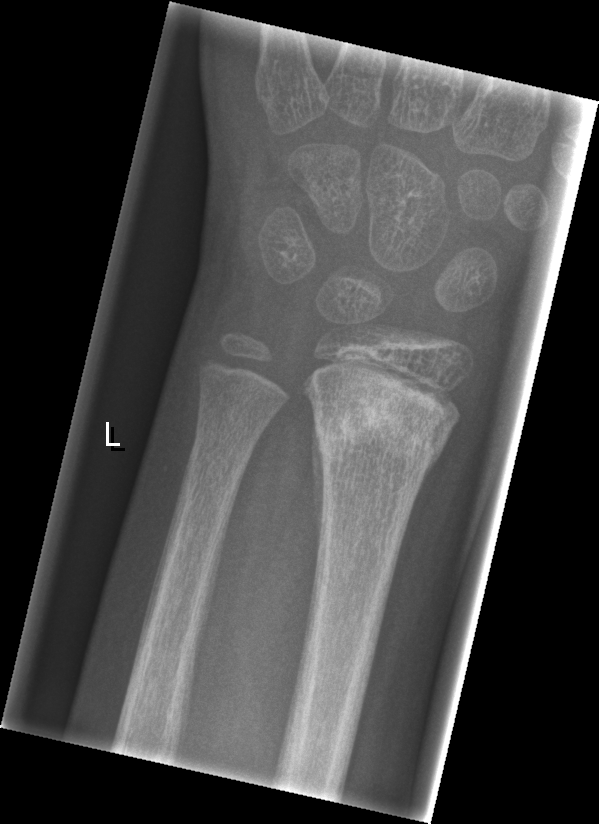 Posteroanterior view | L wrist radiograph | 599 by 824 pixels
One periosteal reaction at 310 421 326 566. Bone fracture: 304 356 464 473.